Right wrist plain film, lateral projection, follow-up study.

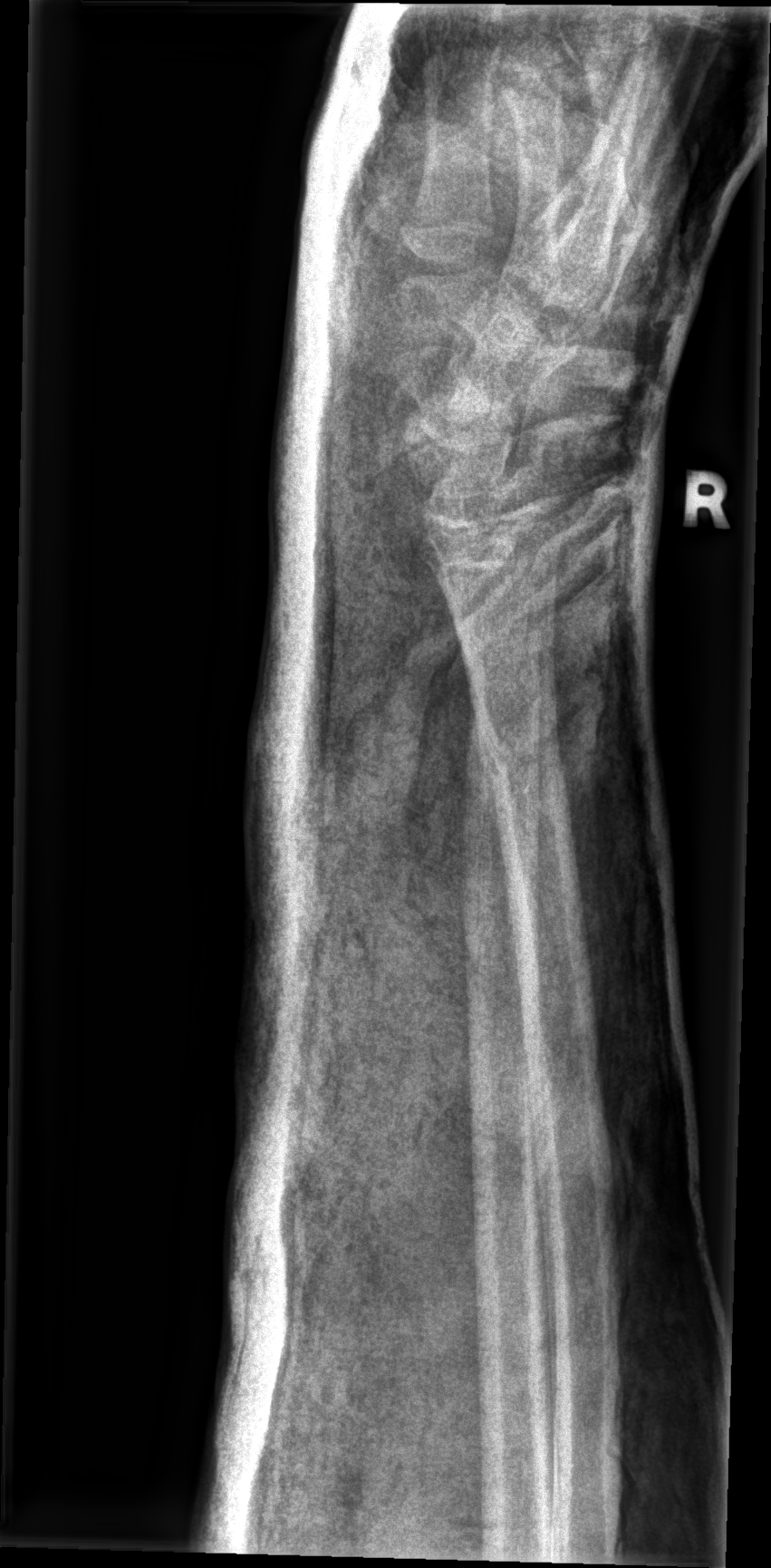
- AO code 23-M/3.1.
- One fracture at [x1=470, y1=715, x2=576, y2=811].